Rt plain radiograph of the wrist, lateral projection, 13.7-year-old boy:

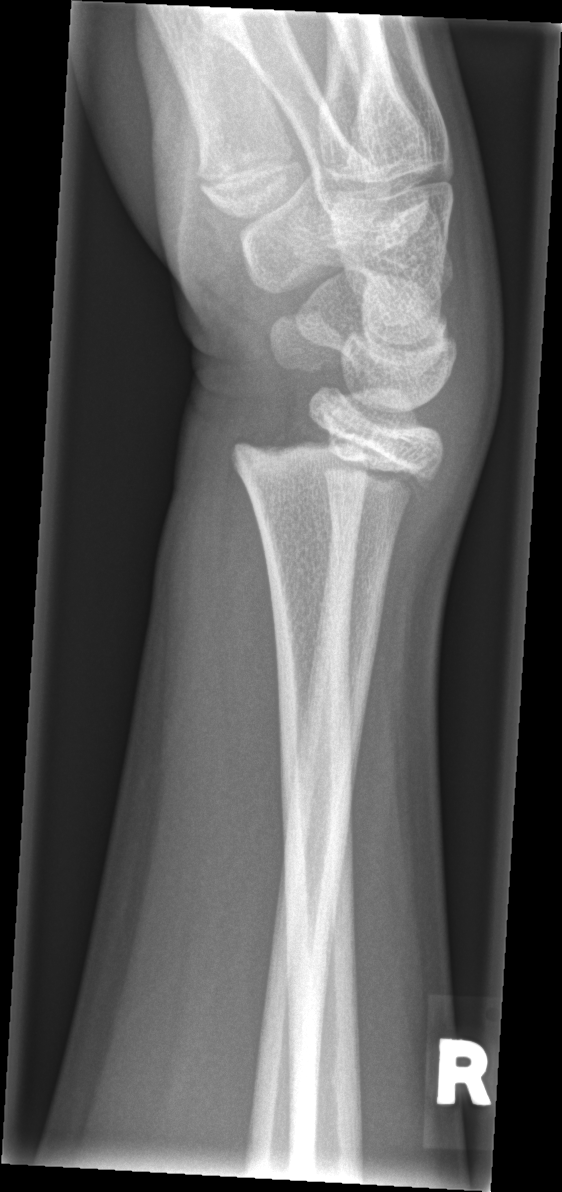
- Pixel coordinates, top-left origin, xyxy.
- Fracture: 224,416,436,509.